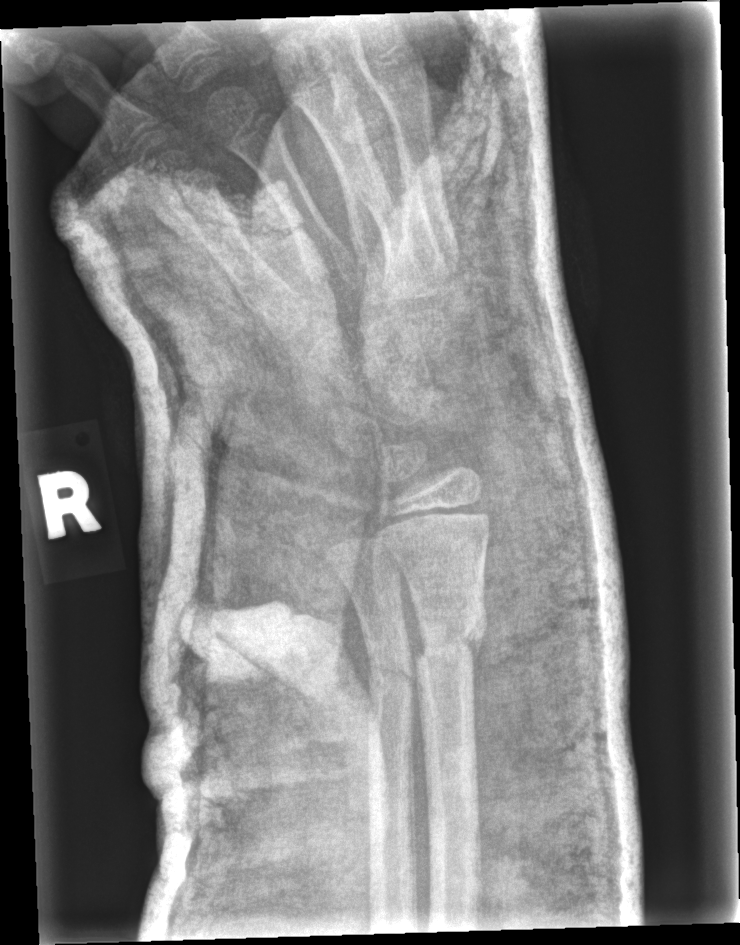 Oblique projection · Rt wrist X-ray · girl, 5.4 yo · cast present.
{"fracture": "bbox(413, 600, 489, 677); bbox(364, 651, 419, 696)"}